PA · L plain radiograph of the wrist · 10.7y F · index exam · image width 87.1 mm — 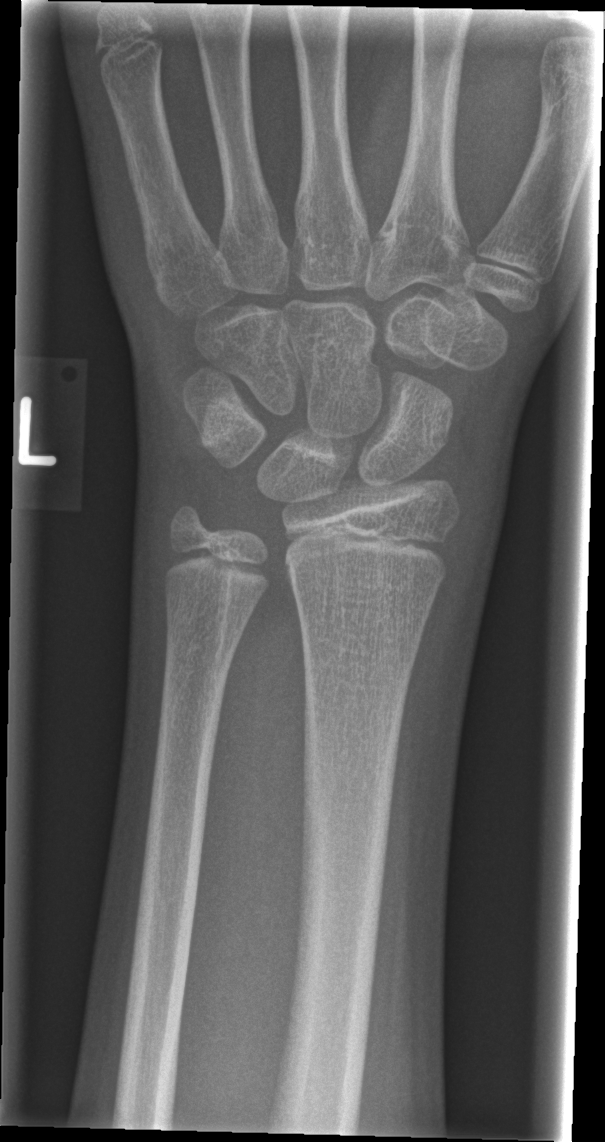
Fx = none labeled